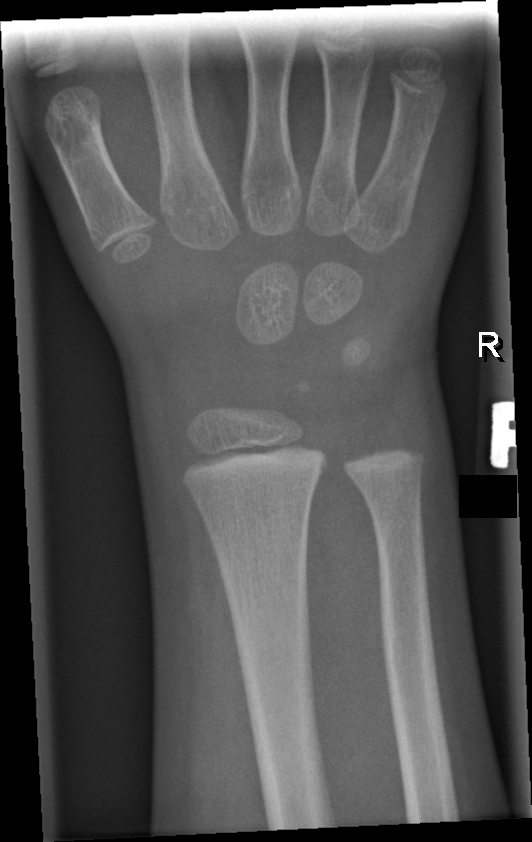 Rt wrist radiograph; posteroanterior —
Fx: none labeled